Left wrist plain radiograph of the wrist, lat projection, 5.6-year-old male:

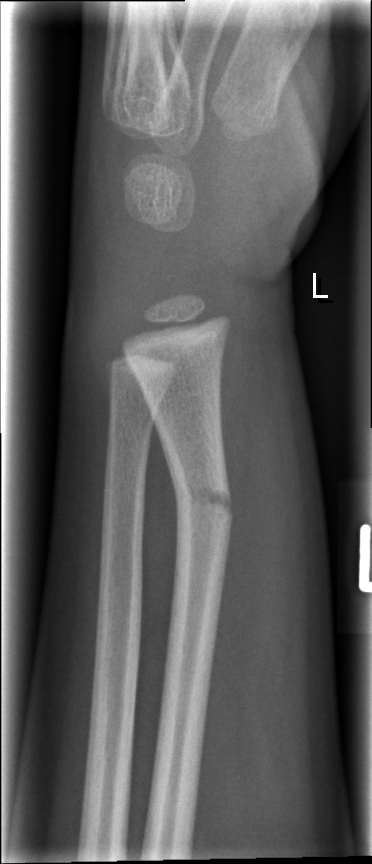
- AO code 23r-M/3.1.
- One bone fracture at <171,469>-<237,536>.